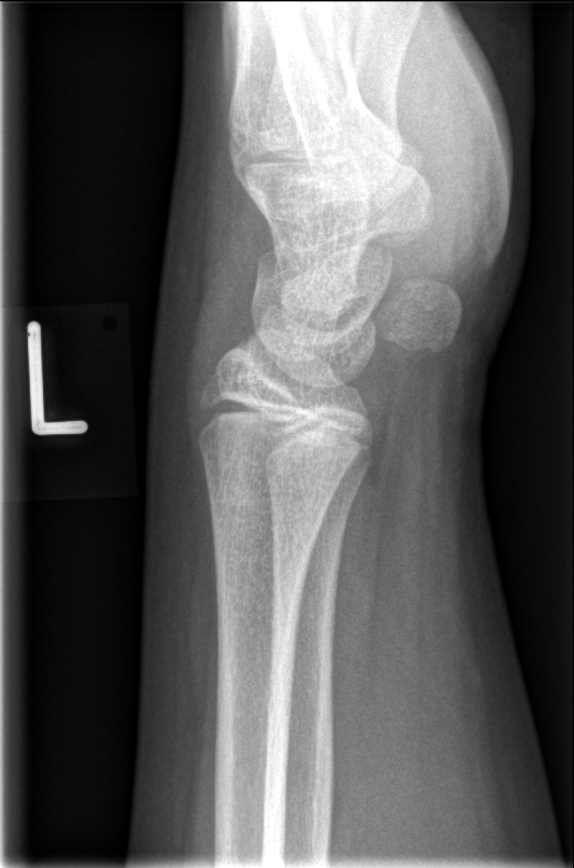
Left pediatric wrist radiograph; lateral; 13.4y M:
No Fx annotated.